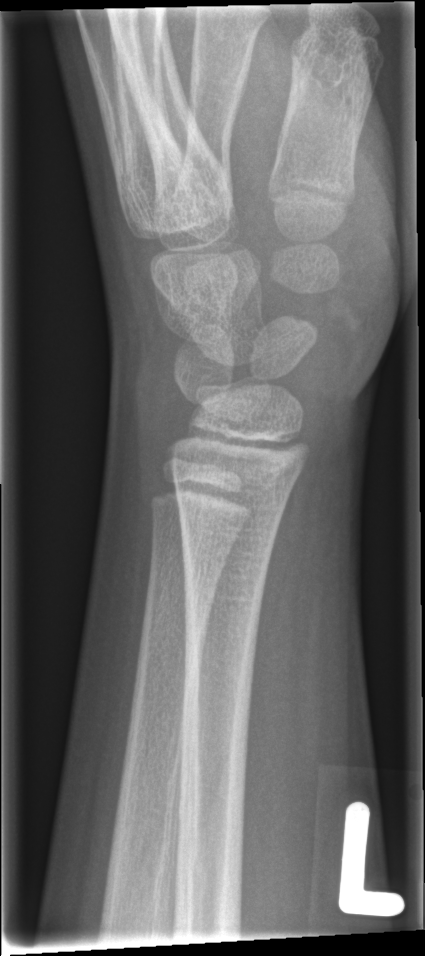

Left wrist plain film, lat view, 9.3y M, index exam:
No fracture labeled.